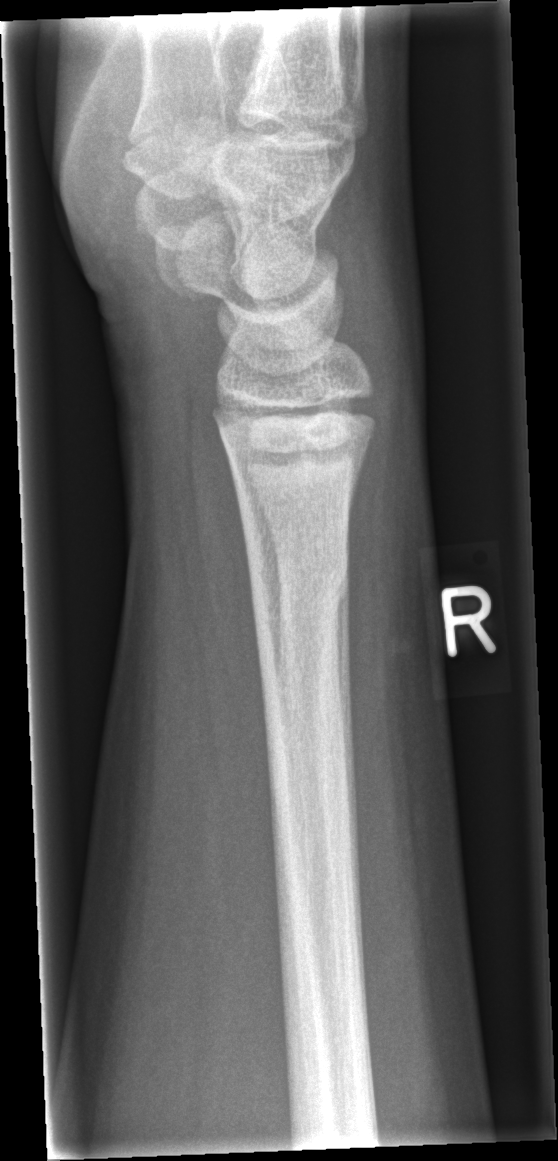 Rt wrist plain film · lateral view · pediatric patient (boy, age 12.4) · Siemens.
Fx = 1 @ 248 546 352 623